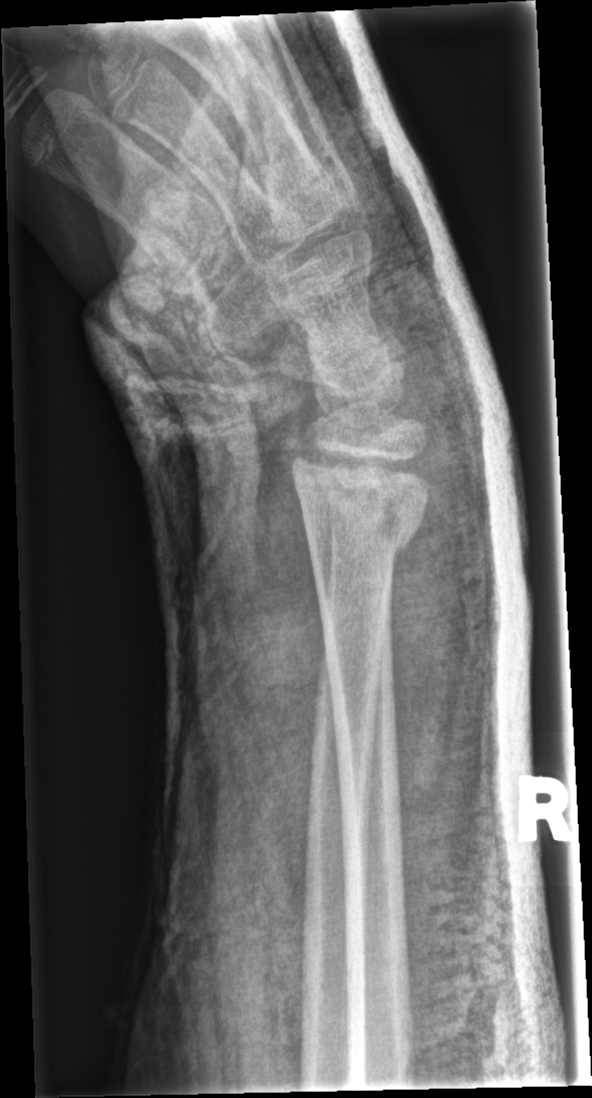
Lat view | right wrist X-ray.
- Bounding boxes in image-pixel xyxy.
- Fx identified at [289, 450, 427, 561].
- AO/OTA classification: 23r-E/2.1; 23u-E/7.